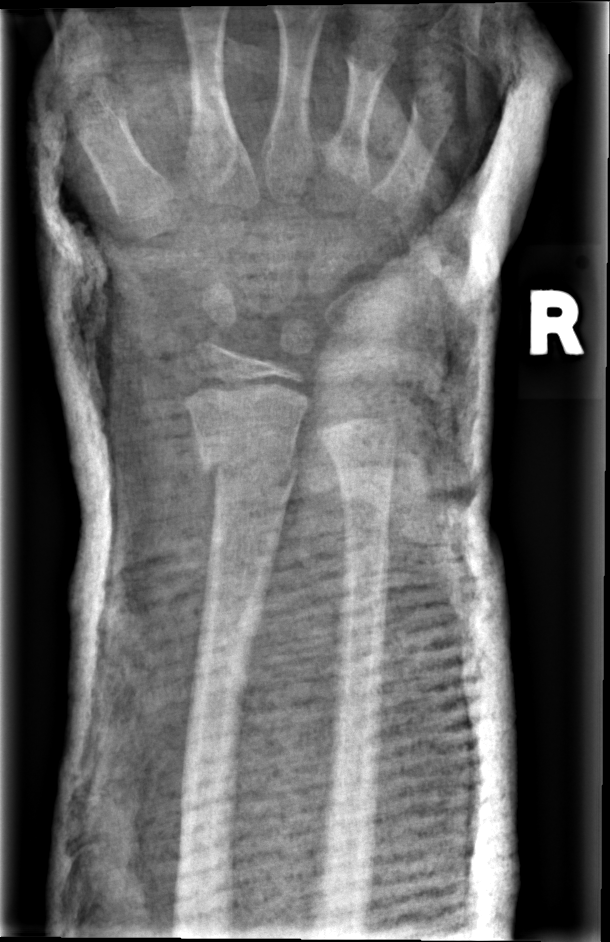

Right wrist X-ray; posteroanterior; age 5.8 y, girl; cast in situ; detector: Siemens —
{"fracture": "(196, 440, 299, 507)"}